Posteroanterior projection, L wrist XR, presentation radiograph, detector: Siemens, 484x756:
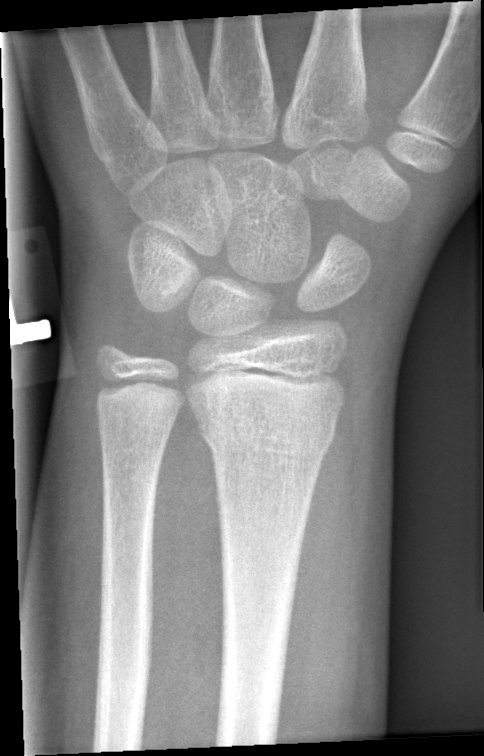
FINDINGS — One fracture at [194, 407, 338, 462]. AO code 23r-M/2.1.